R wrist XR · PA projection · follow-up · 574 by 774 pixels — 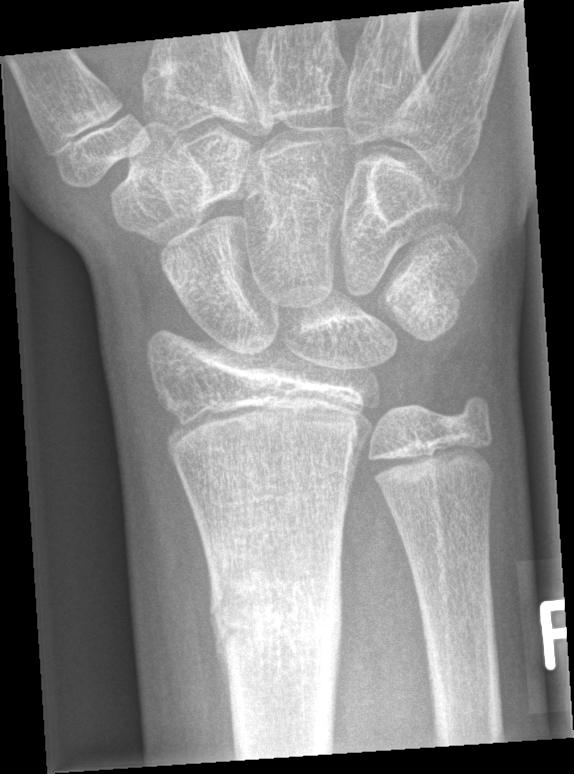
Bone fracture: (left=208, top=568, right=347, bottom=665)
AO classification: 23r-M/2.1
Periosteal reaction: (left=208, top=610, right=236, bottom=732)